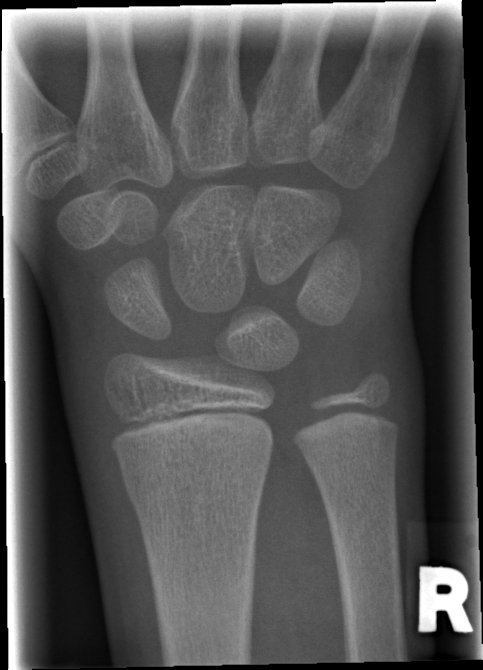 AP view · right wrist plain radiograph of the wrist · initial study:
Fracture = (119, 456, 270, 512)